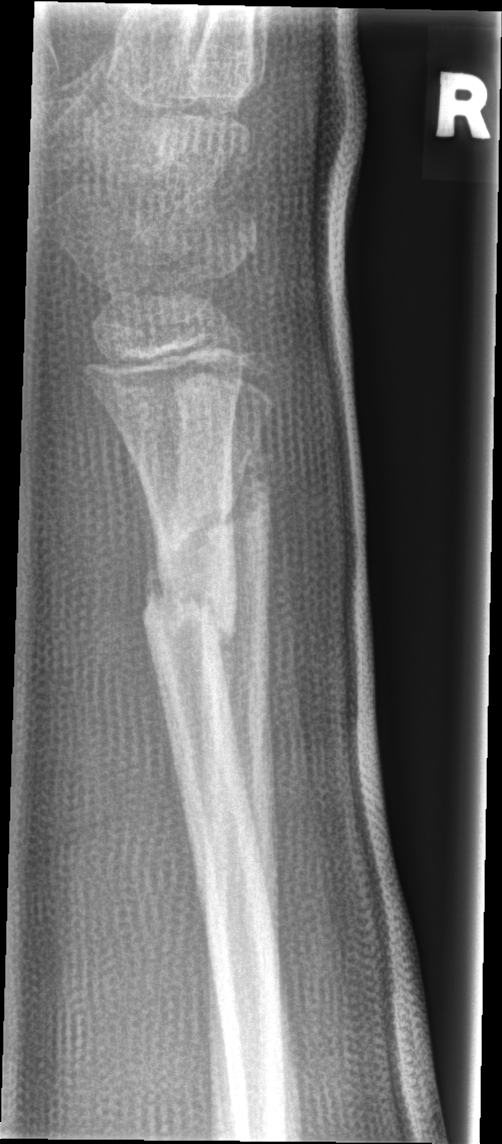 Lateral projection; Rt plain radiograph of the wrist; age 10.8 y, male; cast in situ.
Bone fracture: [135, 513, 241, 664].
AO/OTA classification: 23-M/3.1.